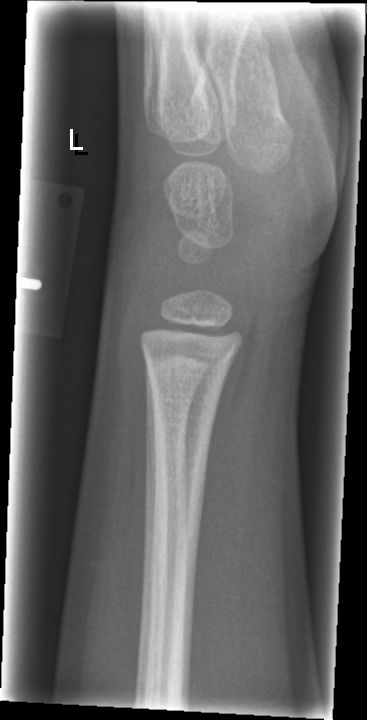

Lateral view, L wrist plain film, 5.8y M
- No fracture annotation.